Lat view · Rt pediatric wrist radiograph · 483 x 714 px:

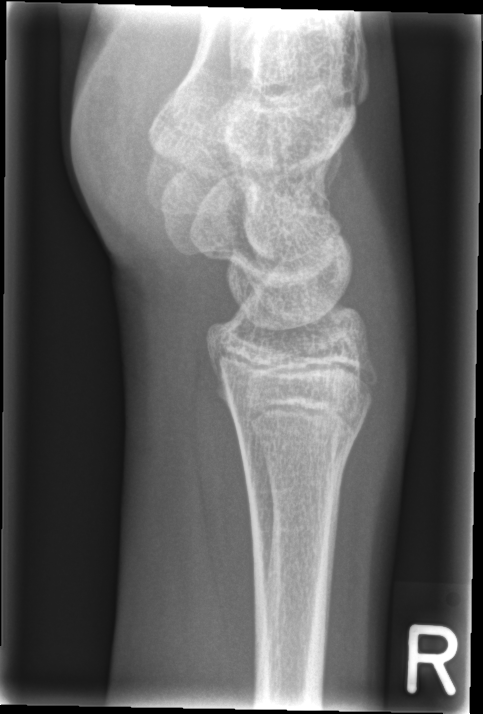 One Fx at 237,415,370,499.
Fracture classified AO/OTA 23r-M/2.1.